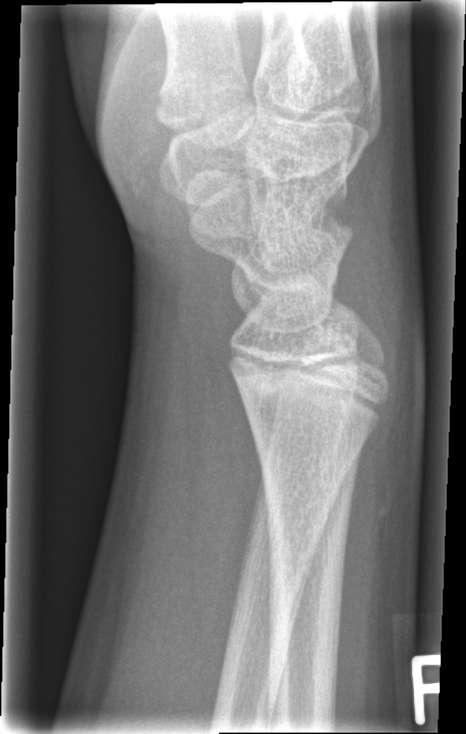

Lat | right wrist plain film | age 11.7 y, girl:
* Fx: none.